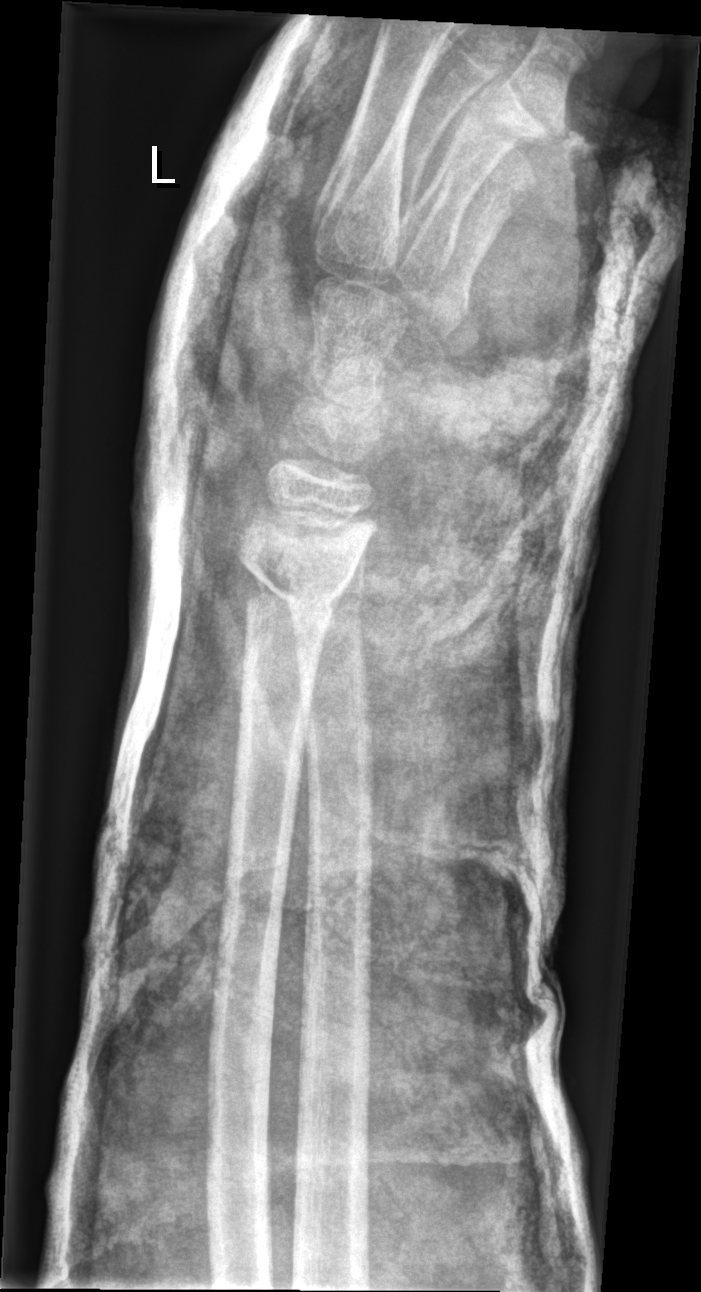

Left wrist XR; lateral; subsequent exam; detector: Siemens.
Coordinates are [x1, y1, x2, y2] in image pixels. Fracture identified at (left=232, top=529, right=348, bottom=633). AO code 23-M/3.1.